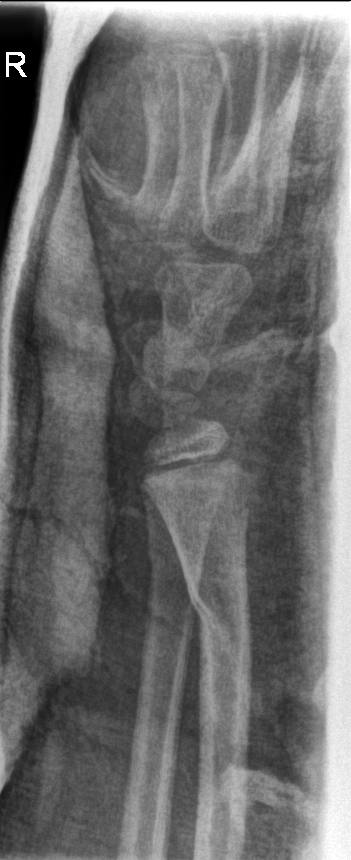

Lat, right pediatric wrist radiograph, 9.1y F, subsequent exam, image width 50.5 mm, 351 x 860 px —
Fracture = 1 @ [x1=183, y1=572, x2=255, y2=647]
AO classification = 23-M/2.1